Lateral view · left wrist plain film · follow-up · acquired on Siemens —

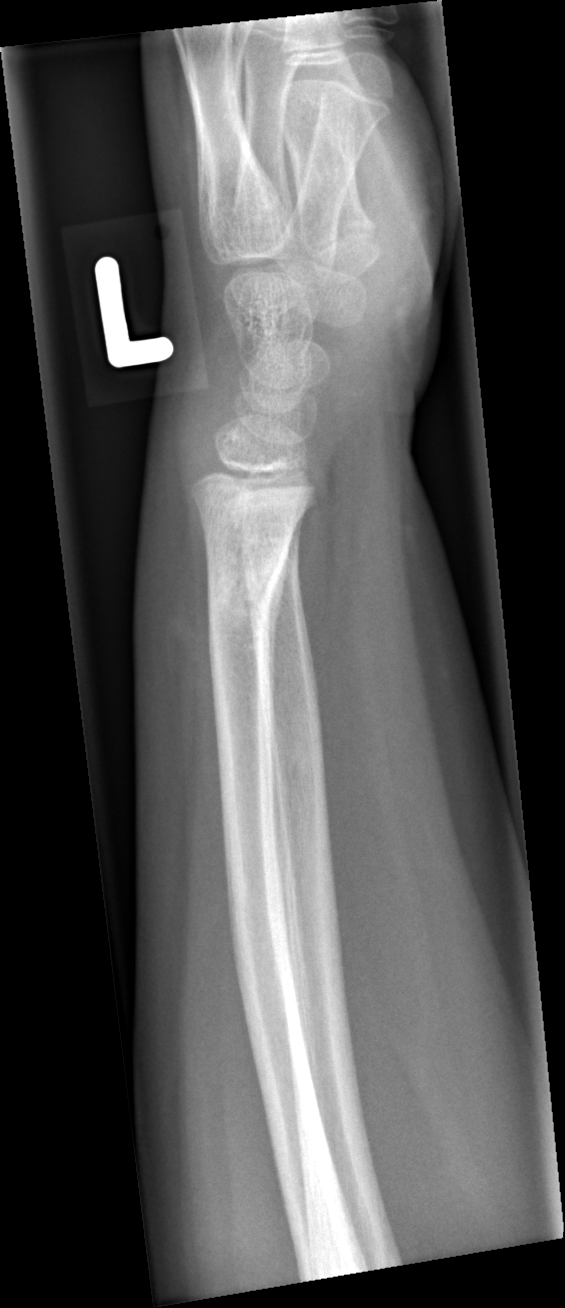

FINDINGS — One bone fracture at [200, 548, 291, 630]. Reduced bone mineral density. One periosteal new bone at [264, 541, 289, 765]. AO code 23-M/2.1.